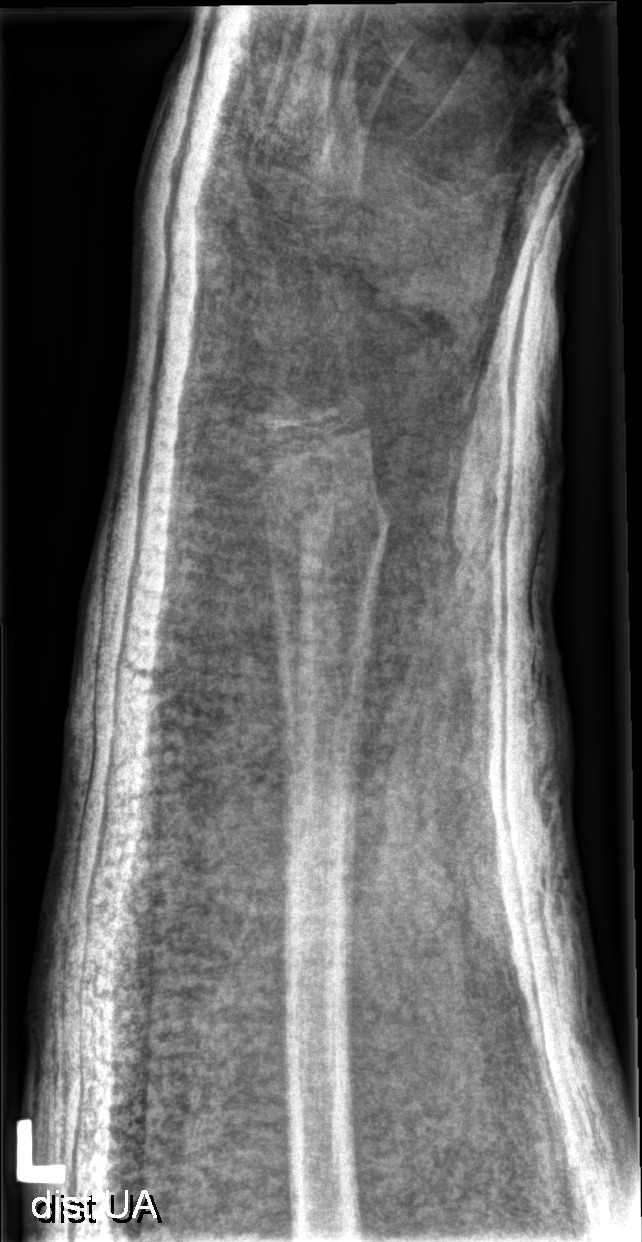
L wrist plain film; lat view; pediatric patient (female, age 9); cast in situ:
  # bounding boxes in image-pixel xyxy
  fracture: bbox(253, 480, 396, 570)
  ao: 23r-M/3.1; 23u-E/7